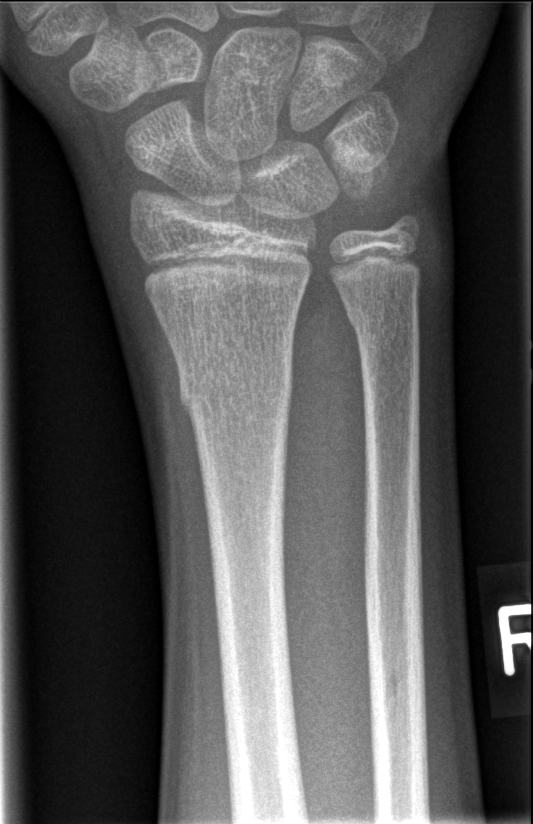 PA/AP; R plain radiograph of the wrist; pediatric patient (male, age 12):
(boxes as x1,y1,x2,y2 (top-left / bottom-right, pixel units))
Fx = 2 @ 176,357,297,426
  342,295,424,347
AO classification = 23-M/2.1